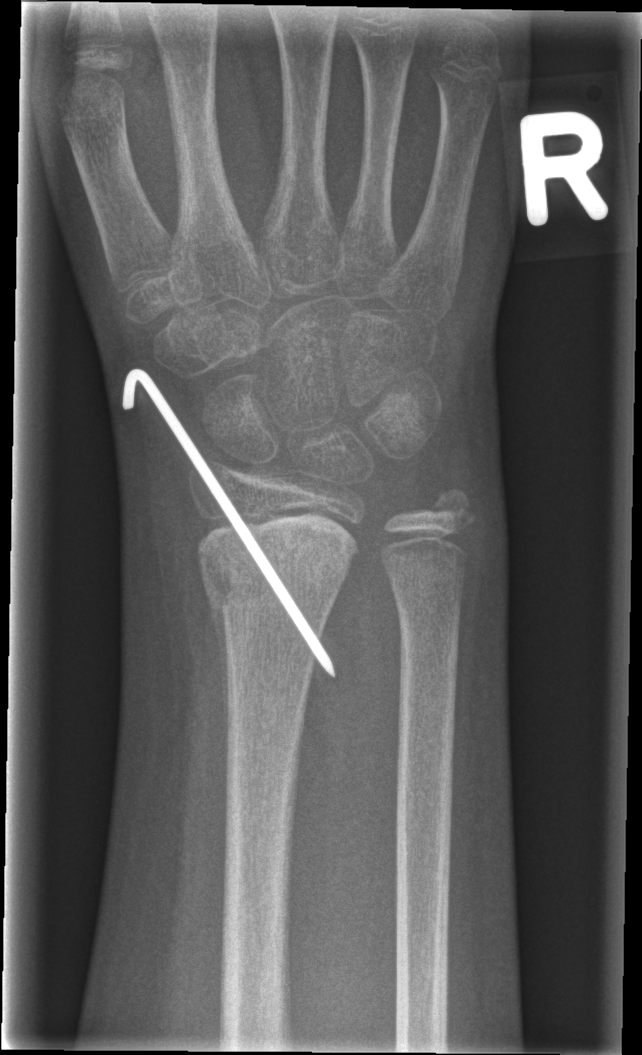

Right wrist plain radiograph of the wrist; AP view; age 10.4 y, girl —
* Bounding boxes in image-pixel xyxy.
* Metallic hardware: (121, 364, 337, 683).
* AO/OTA classification: 23r-E/2.1; 23u-E/7.
* Fractures — (197, 512, 362, 619); (424, 479, 480, 537).
* Osteopenic.
* Periosteal reaction identified at (209, 601, 229, 744).